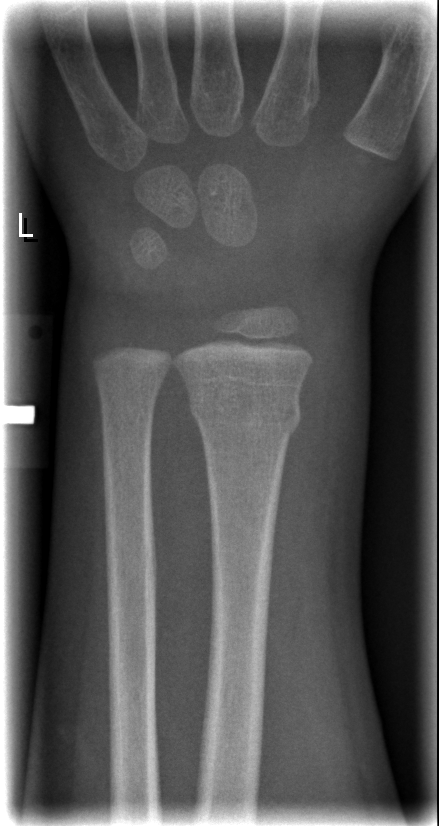 Left wrist pediatric wrist radiograph, PA, age 3.7 y, male —
Findings: (bounding boxes in image-pixel xyxy) Fx identified at bbox(185, 379, 305, 444). Fracture classified AO/OTA 23r-M/2.1.